Left wrist X-ray, PA/AP projection, Siemens, image width 89.6 mm:
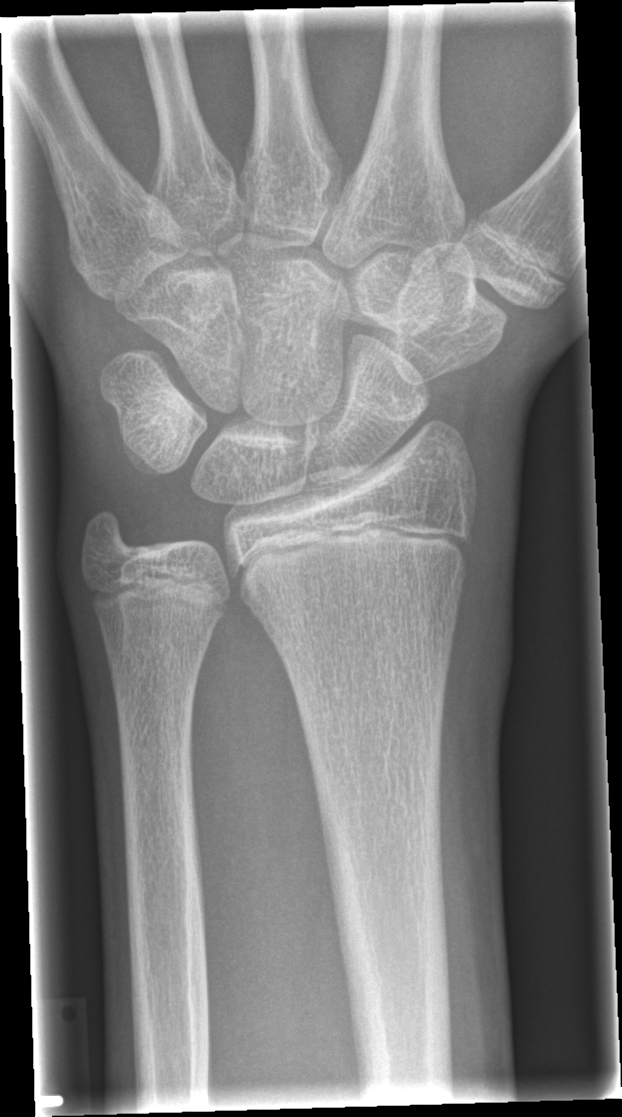 fracture: none labeled